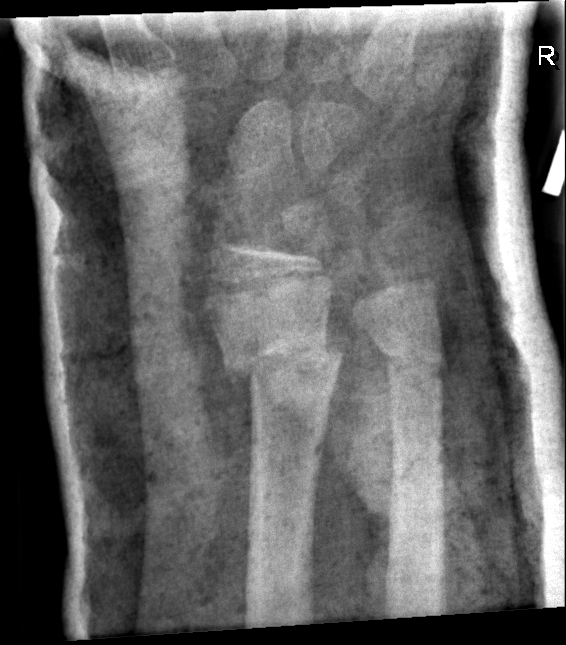
R wrist X-ray, frontal, 4.6y F, cast in situ —
Fracture = bbox(218, 327, 347, 387) bbox(378, 341, 445, 378)
AO code = 23r-M/3.1